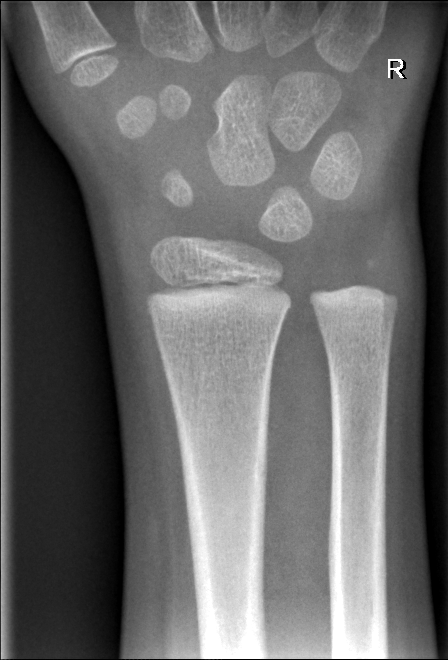
PA projection, R wrist X-ray, pediatric patient (male, age 7.8), acquired on Siemens, 448 x 660 px
Q: Any fracture seen?
A: No fracture annotation